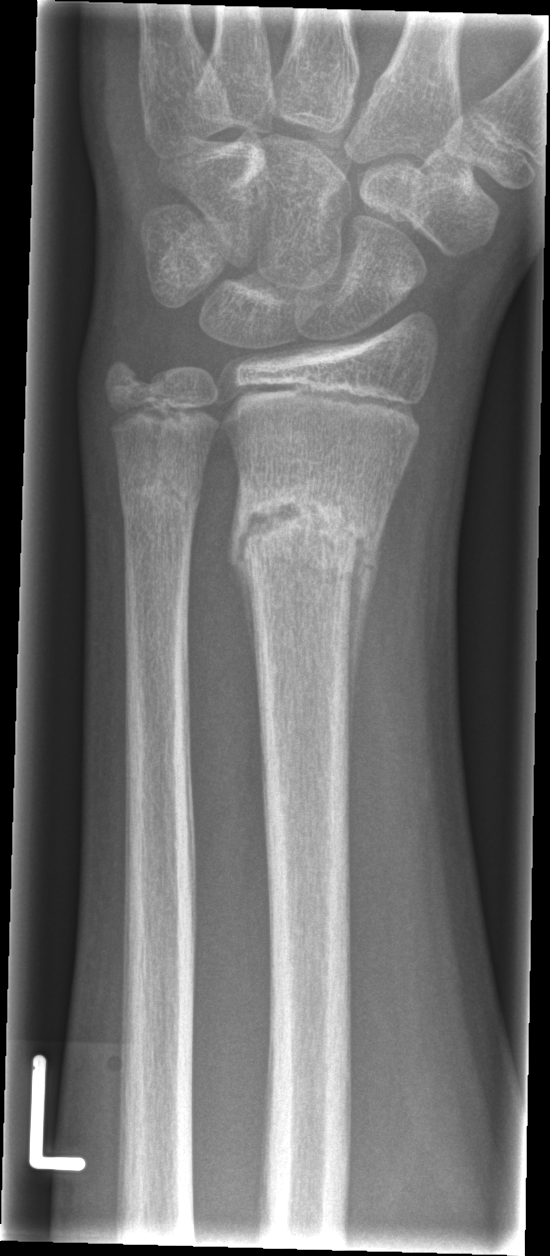

Left plain radiograph of the wrist | AP projection | boy, 14.4 yo | 550 by 1256 pixels —
Q: Locate any fractures.
A: Three bone fractures at bbox(226, 480, 382, 598), bbox(116, 463, 203, 540), bbox(98, 349, 157, 408)
Q: Any periosteal thickening?
A: Periosteal reaction — bbox(345, 557, 383, 812) bbox(237, 566, 261, 712)
Q: AO code?
A: AO/OTA classification: 23r-M/3.1; 23u-M/2.1; 23u-E/7
Q: Bone density?
A: Decreased bone density (osteopenia)